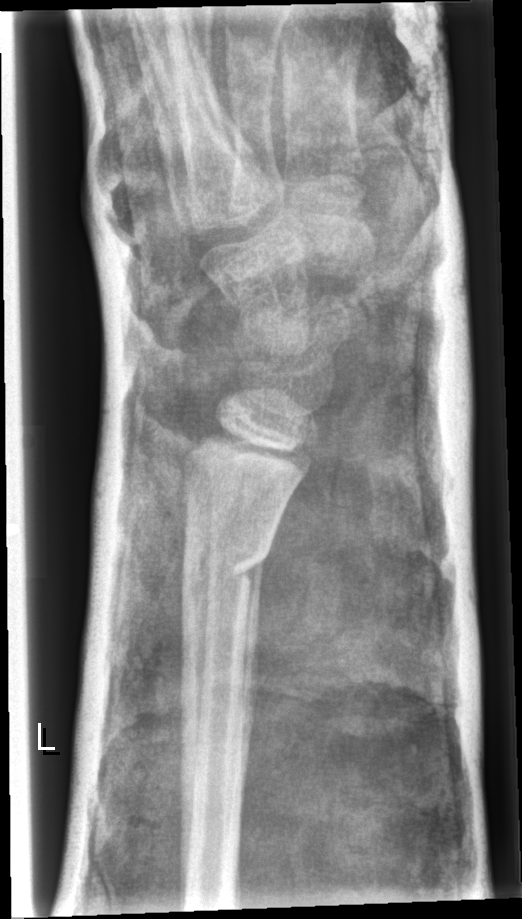

Lat; L wrist XR; acquired on Siemens; 522 by 919 pixels:
• Fracture — (left=177, top=540, right=274, bottom=596).